Lateral view, left plain radiograph of the wrist, pediatric patient (male, age 8.8), presentation radiograph, acquired on Siemens.

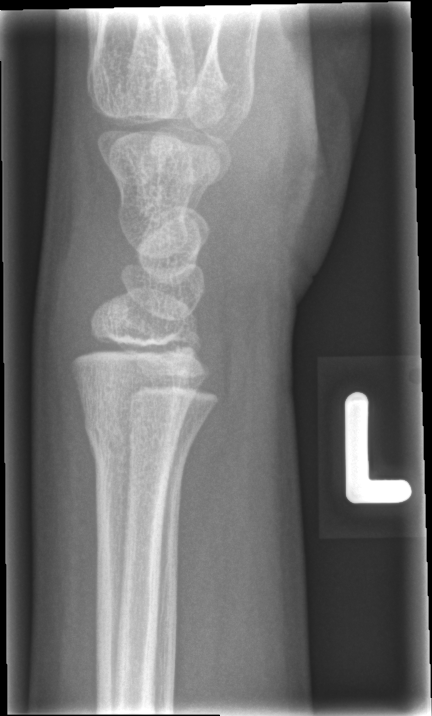
FINDINGS — Bone fracture: (79, 401, 184, 464). AO/OTA classification: 23r-M/2.1.